PA/AP projection · L wrist X-ray · age 7.5 y, male · initial study · image width 70.8 mm:

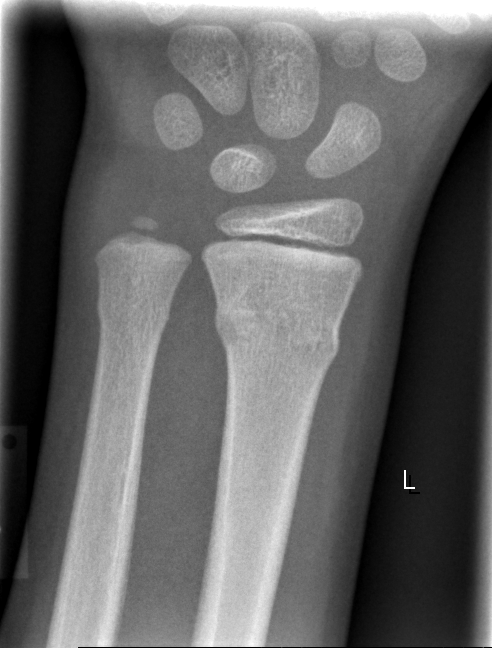
Fx identified at bbox(213, 305, 341, 362), bbox(95, 296, 171, 328).
AO code 23-M/2.1.